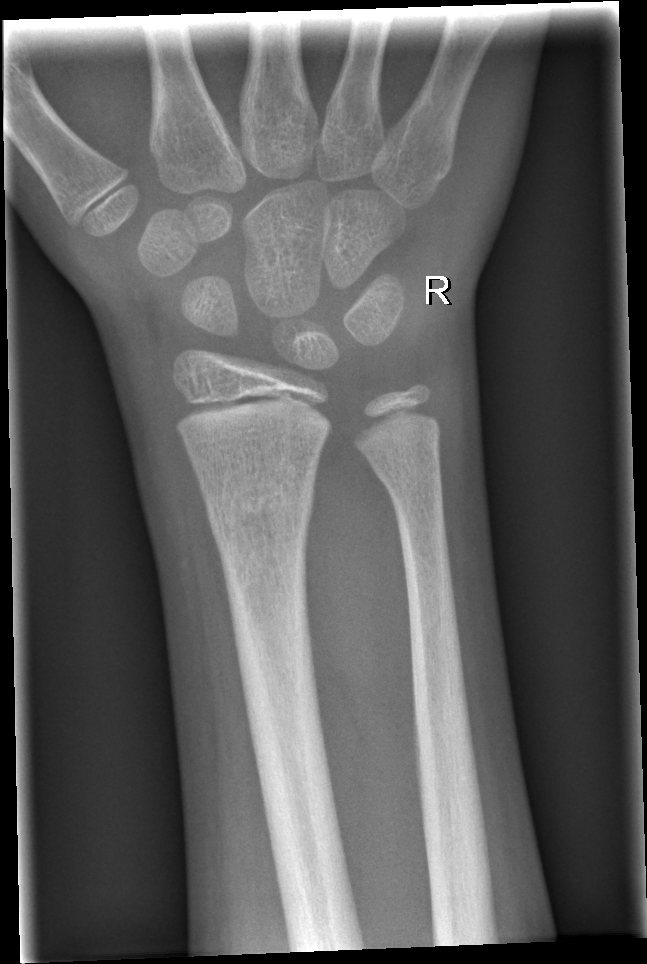 Rt plain radiograph of the wrist, PA view, presentation radiograph —
{"_coords": "bounding boxes in image-pixel xyxy", "fracture": "(201, 455, 323, 550); (376, 436, 447, 510)"}